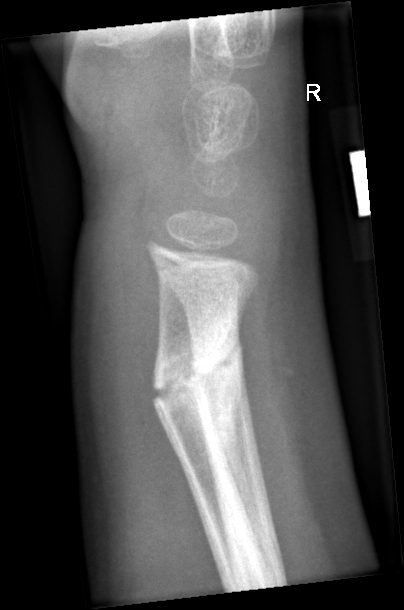
Lateral view · right wrist plain film · 404 x 610 px
Findings: Reduced bone mineral density. One bone fracture at (148, 336, 234, 427). One periosteal thickening at (196, 295, 268, 574).